Frontal view; left wrist X-ray; follow-up study; acquired on Siemens
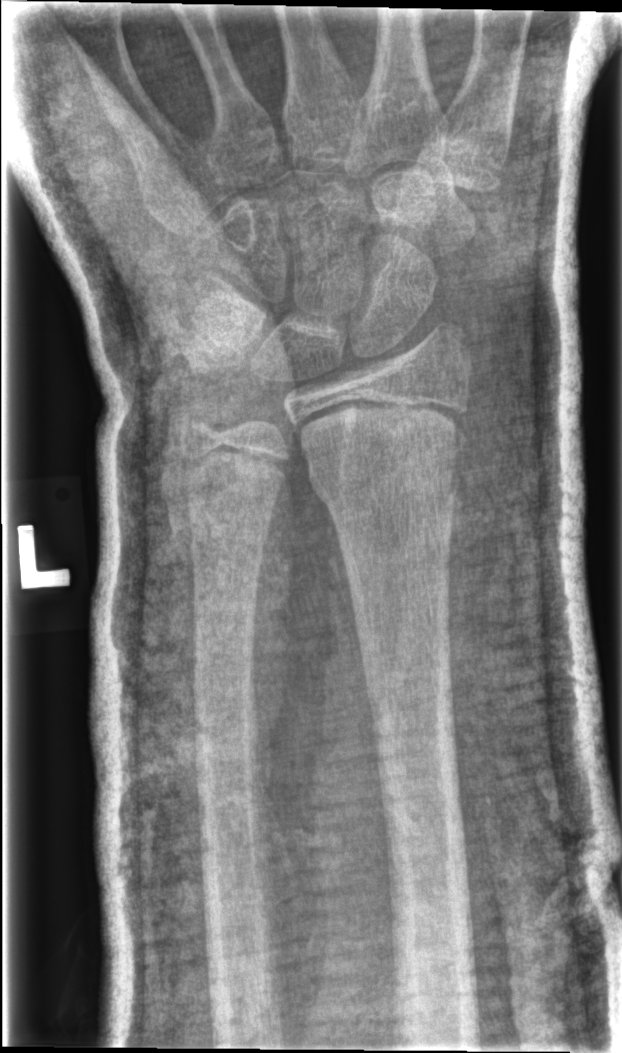 AO code 23r-M/3.1; 23u-E/7.
Fracture: 303,437,467,518.